L wrist XR, PA view, 14y M, 89.0 mm image width: 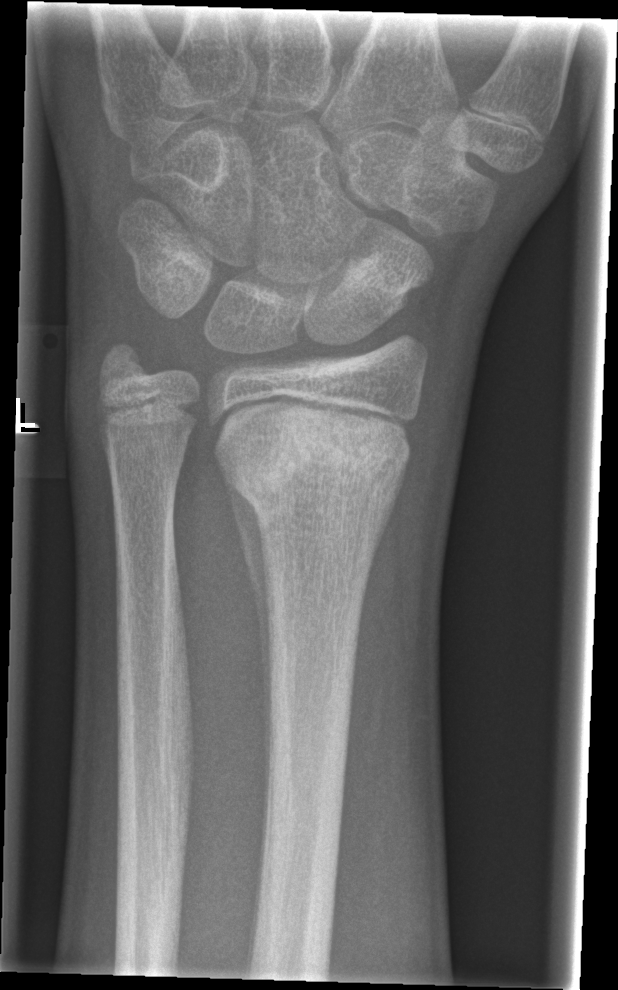
Fracture classified AO/OTA 23r-E/2.1; 23u-E/7. Osteopenia. Periosteal new bone: bbox(215, 460, 274, 817). Fx: bbox(205, 407, 412, 524); bbox(93, 333, 153, 391).